R pediatric wrist radiograph | lat projection | 464x738 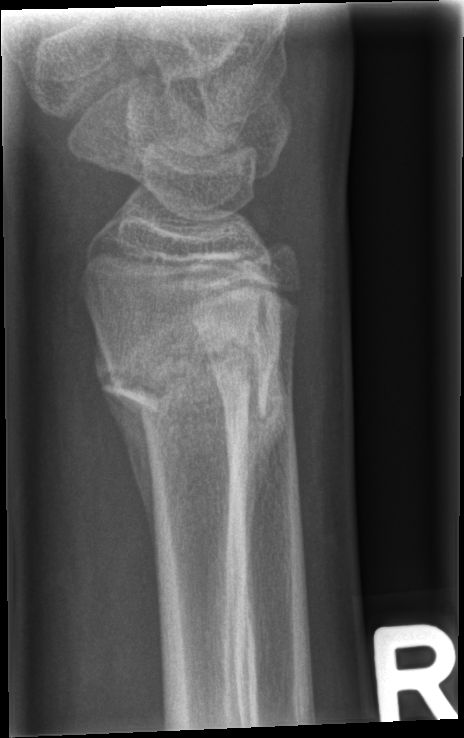 Osteopenic. Fx: 94 274 290 465. Periosteal new bone — 102 390 161 581. AO/OTA classification: 23r-M/3.1; 23u-E/7.